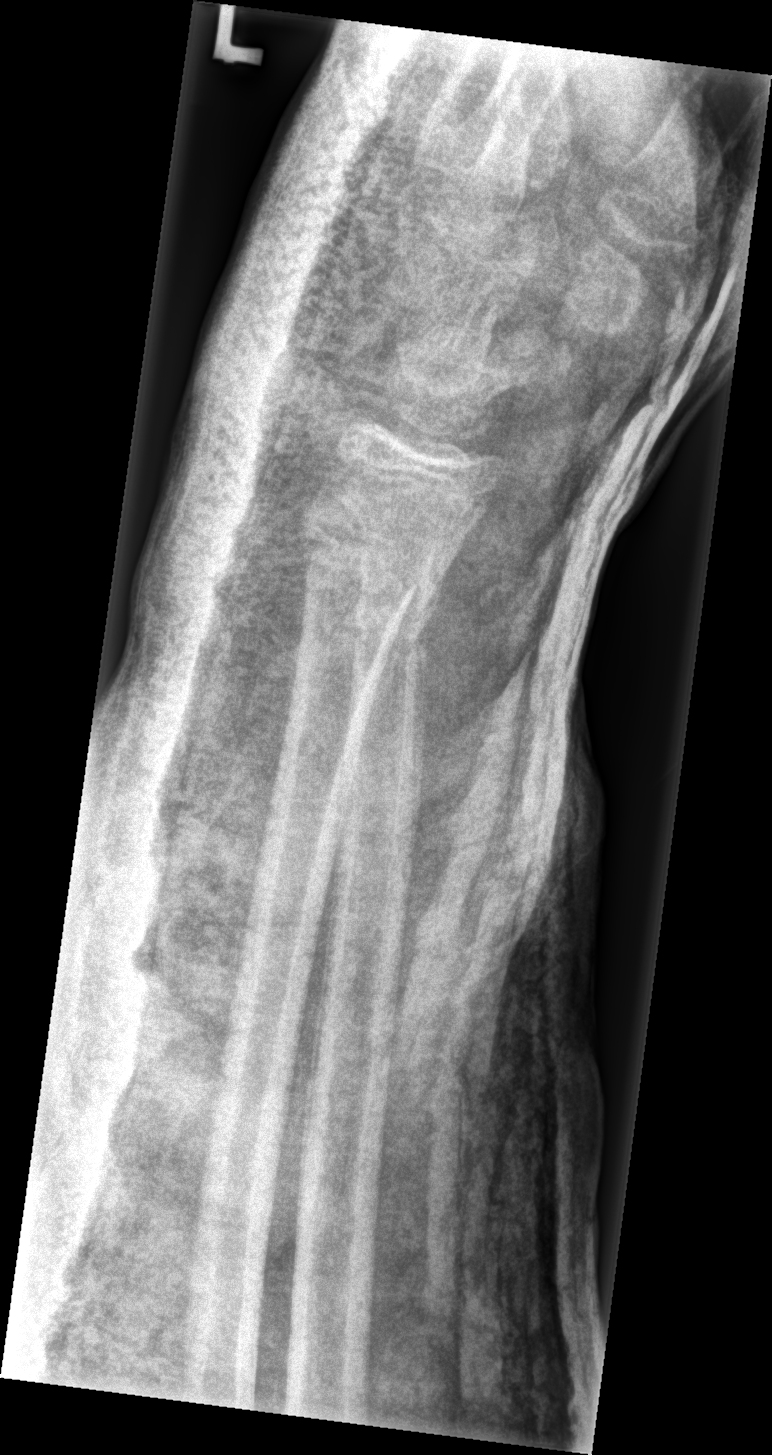 L wrist XR; lateral view; in cast.
fracture: <295,503>-<463,649>
ao: 23r-M/3.1; 23u-M/2.1; 23u-E/7